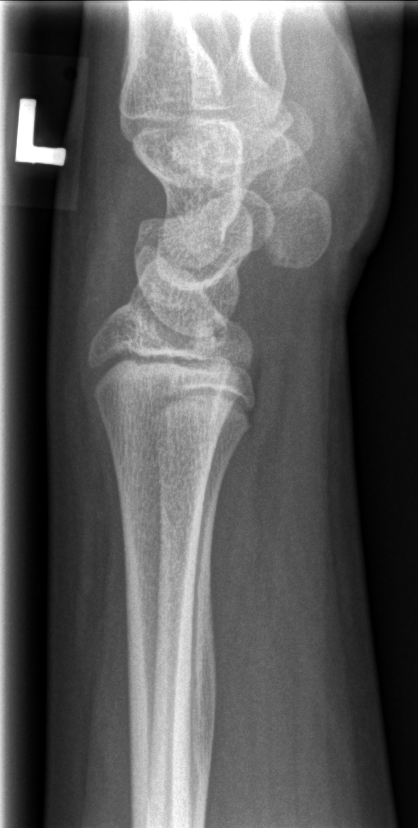 Lat projection | left pediatric wrist radiograph | female, 11.3 yo | 60.2 mm image width:
• Pixel coordinates, top-left origin, xyxy.
• Bone variant: 187 637 224 780.
• Reduced bone mineral density.
• No fracture annotation.